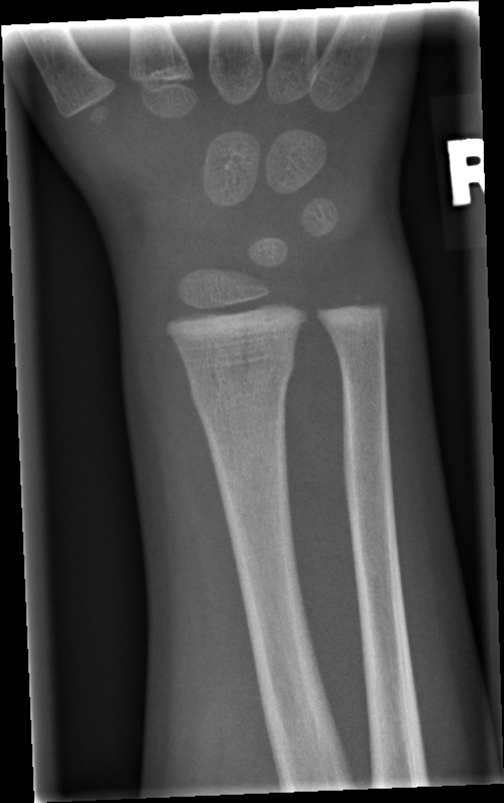
Rt wrist radiograph · AP · 3.2-year-old male · image width 72.6 mm —
(coordinates are [x1, y1, x2, y2] in image pixels)
Fx: 1 @ [x1=182, y1=339, x2=299, y2=406]